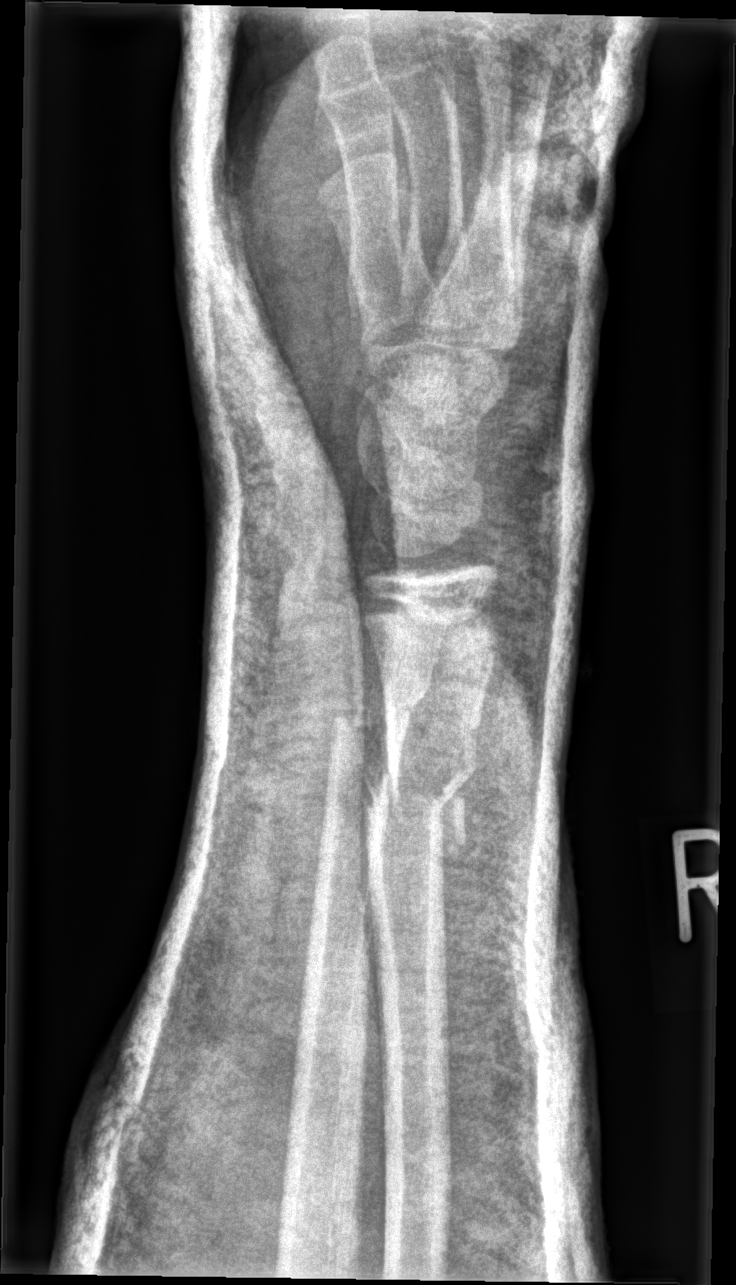 Lat, Rt wrist radiograph, Siemens:
(bounding boxes in image-pixel xyxy)
AO classification = 23-M/3.1
Bone fracture = [359, 734, 481, 864]; [327, 672, 432, 753]